Lateral projection; right wrist pediatric wrist radiograph; initial study; 553 by 1124 pixels —

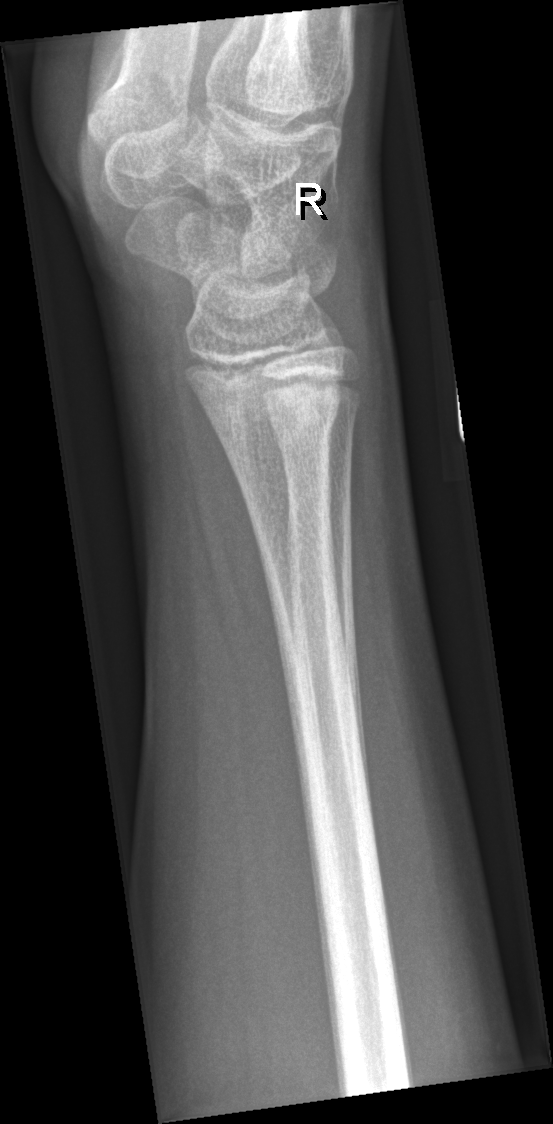 Fracture — (211, 373, 348, 462).